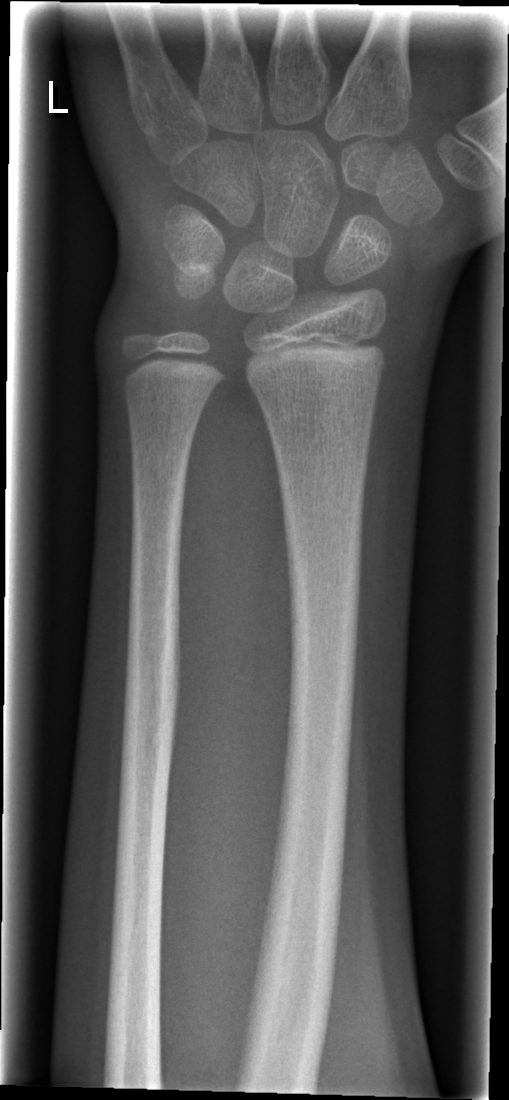 Lt wrist X-ray · frontal · image size 509x1100
{
  "fracture": "none labeled"
}